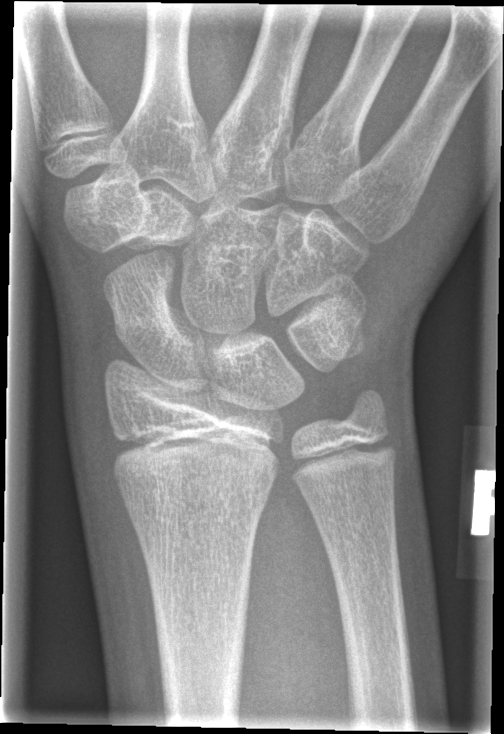
Right plain radiograph of the wrist · posteroanterior projection · age 11.5 y, female.
Fracture: present but not clearly seen in this view.